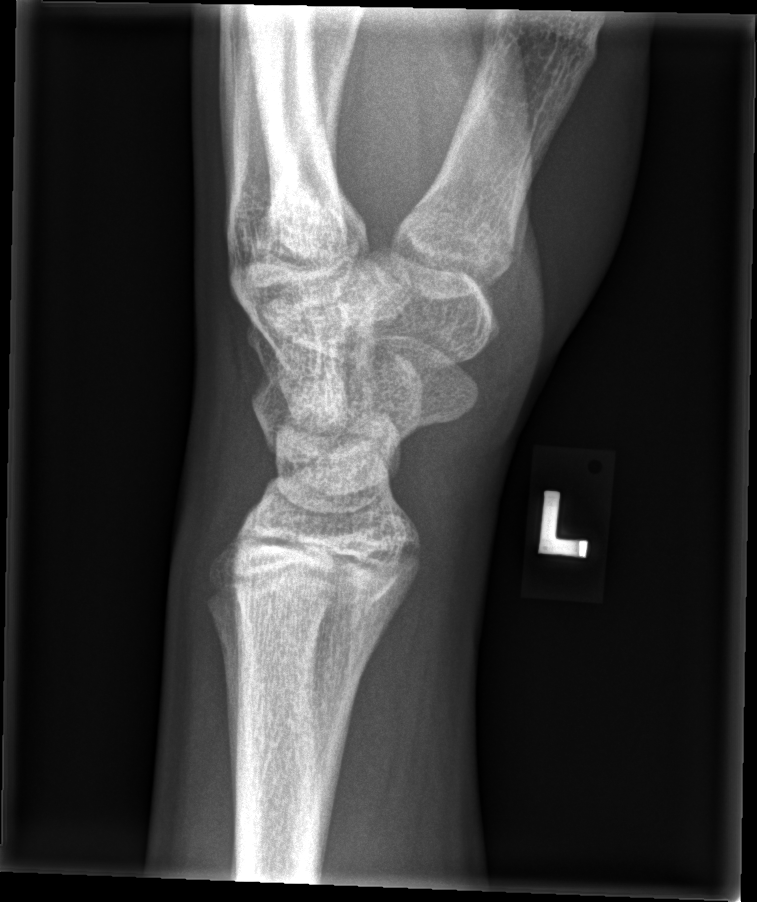 L wrist plain film, lateral, age 13.8 y, male, acquired on Siemens.
No fracture bounding box.